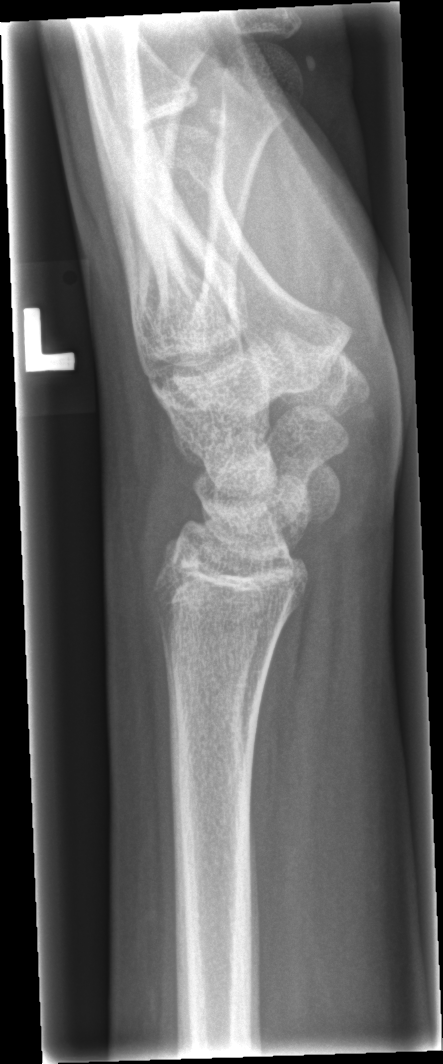 Lateral projection; Lt pediatric wrist radiograph; follow-up study; equivocal findings —
Osteopenia: present
Bone fracture: none labeled